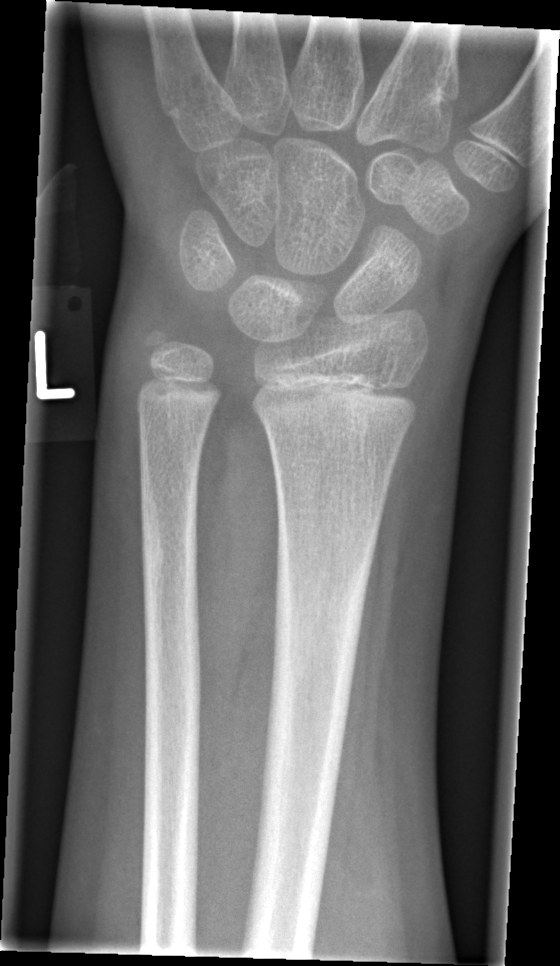
L pediatric wrist radiograph · frontal · 80.6 mm image width
* Fracture: 134,320,191,382.